Lateral view, left wrist radiograph, pediatric patient (male, age 14.1) —

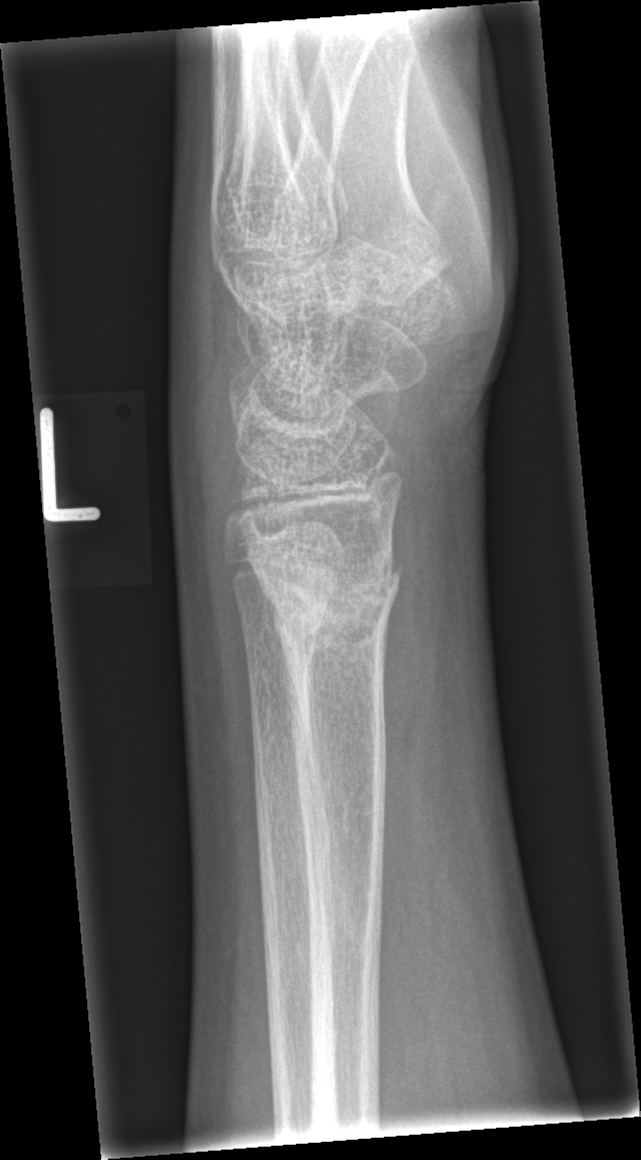

  ao: 23r-M/3.1; 23u-E/1
  fracture: 254,539,407,659
  osteopenia: present